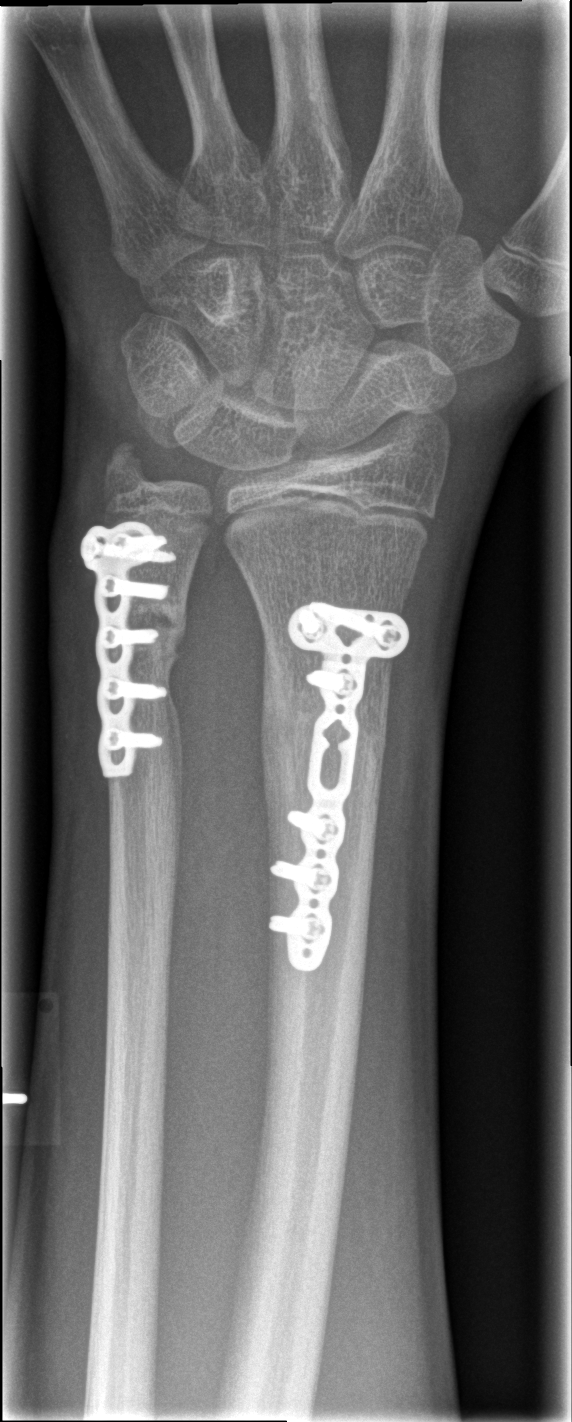

Left wrist radiograph | AP projection | male, 14.6 yo | 572 x 1422 px —
Osteopenia. Fractures — 253 644 391 806; 120 593 193 659; 98 437 161 501. Fracture classified AO/OTA 23-M/3.1; 23u-E/7. Metallic hardware: 271 602 408 970; 82 519 168 778.